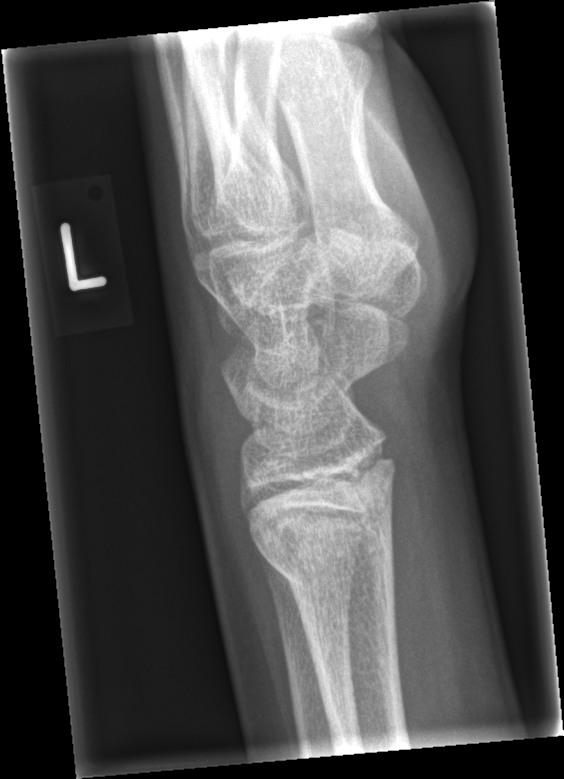

L pediatric wrist radiograph, lateral view, 564 x 779 px:
AO classification: 23r-M/2.1; 23u-E/7
fracture: bbox(262, 532, 402, 615)